Lateral | Rt pediatric wrist radiograph | 17.2-year-old female
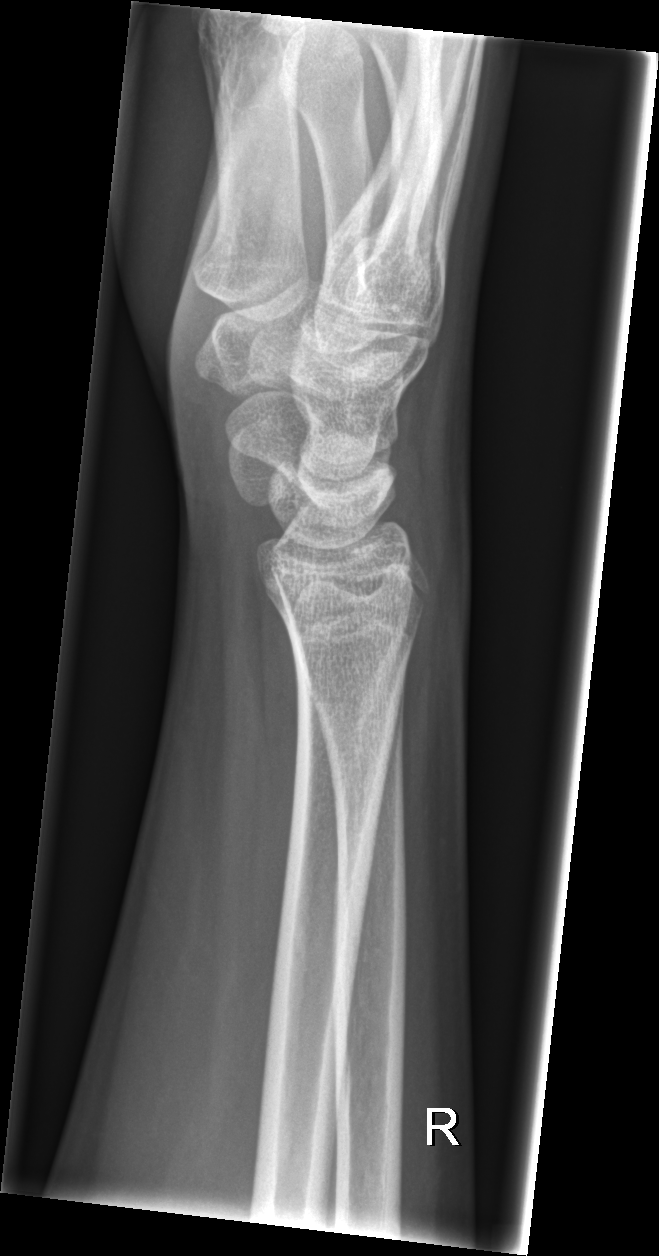 fracture: none labeled